Lateral, L plain radiograph of the wrist, pediatric patient (male, age 13.7), acquired on Siemens: 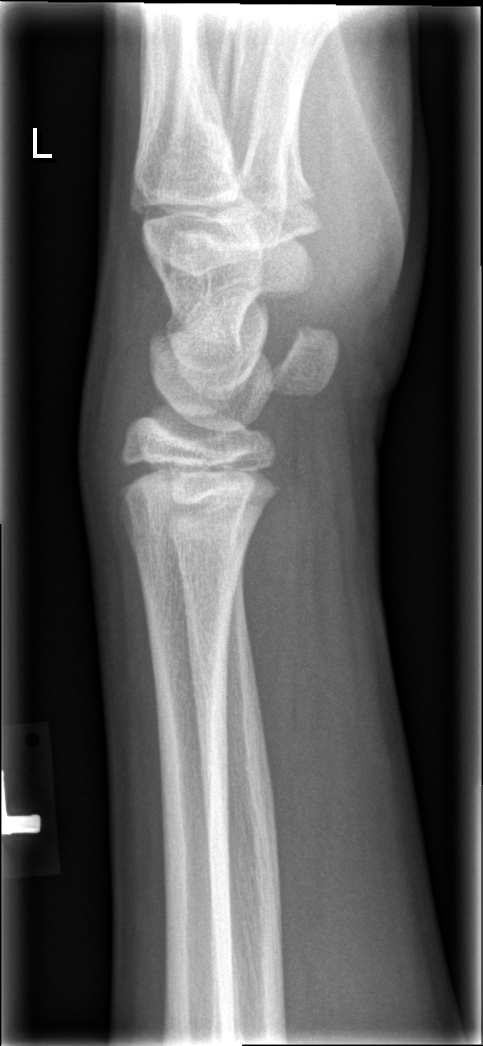
FINDINGS — (bounding boxes in image-pixel xyxy) No fracture labeled. One soft tissue abnormality at bbox(71, 291, 150, 540).